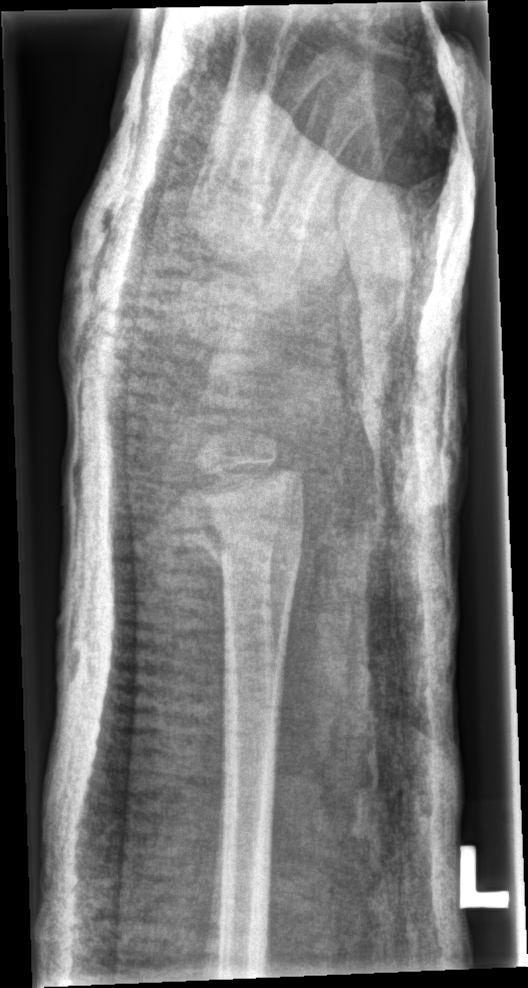
Left pediatric wrist radiograph; lateral view; pediatric patient (male, age 7.4); cast in situ:
Fx: 169,508,307,586.